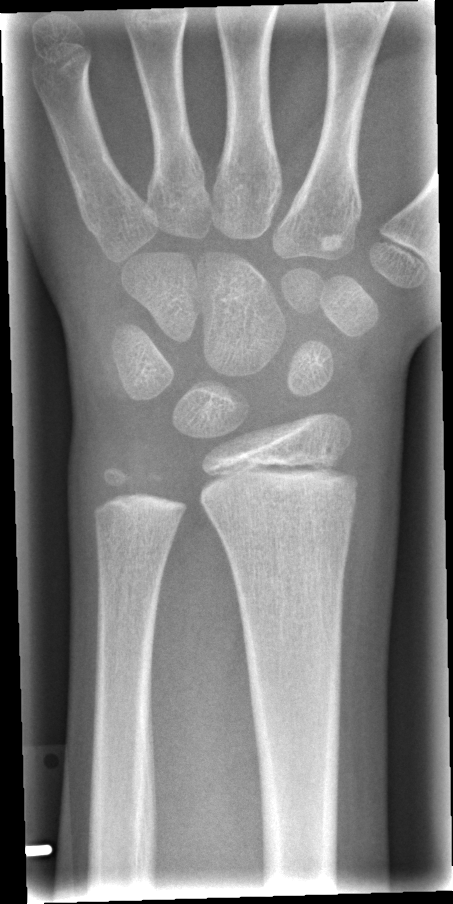

L plain radiograph of the wrist | PA | equivocal findings | 65.2 mm image width | 453x904
Findings: Fracture present, but no bounding box because it is not clearly seen in this view. One focal bone lesion at (318, 231, 348, 257).